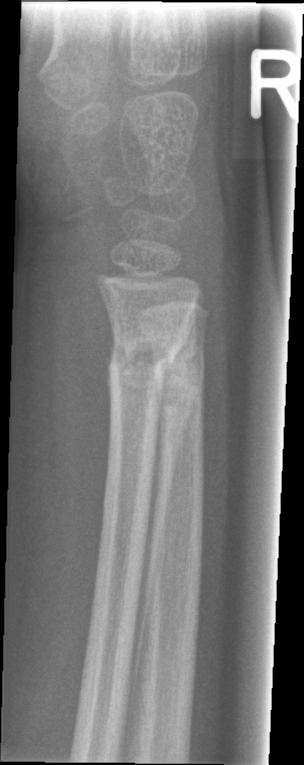
Rt wrist radiograph; lat; girl, 5.5 yo; detector: Siemens:
* Decreased bone density (osteopenia).
* Bone fractures — 105 331 182 380 | 149 352 210 399.
* AO/OTA classification: 23-M/3.1.